AP view; Lt wrist X-ray; female, 11.9 yo; Siemens. 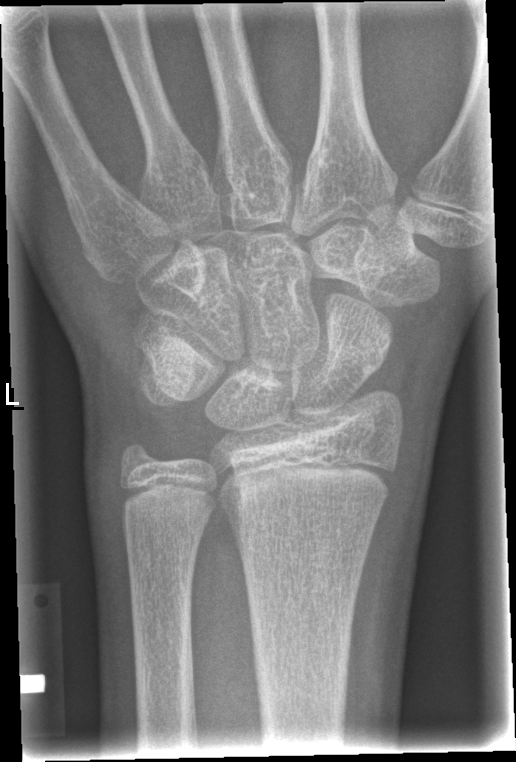
- No fracture bounding box.